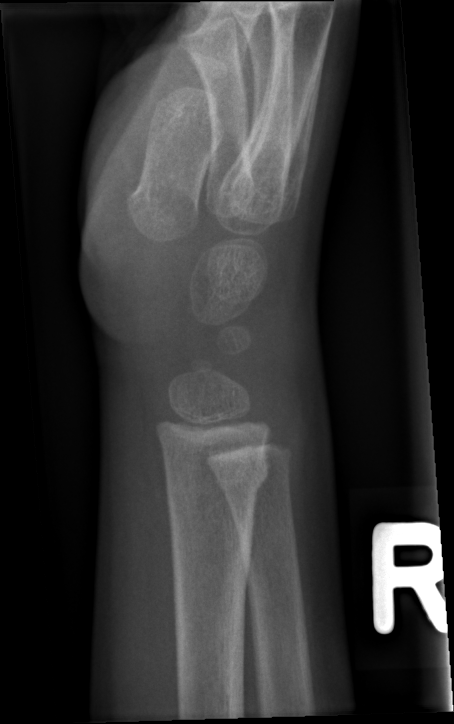
Right plain radiograph of the wrist; lateral; pediatric patient (boy, age 5); 454 x 724 px.
One bone fracture at 160 450 270 495.
Fracture classified AO/OTA 23r-M/2.1.